Right wrist radiograph · lat view · initial study
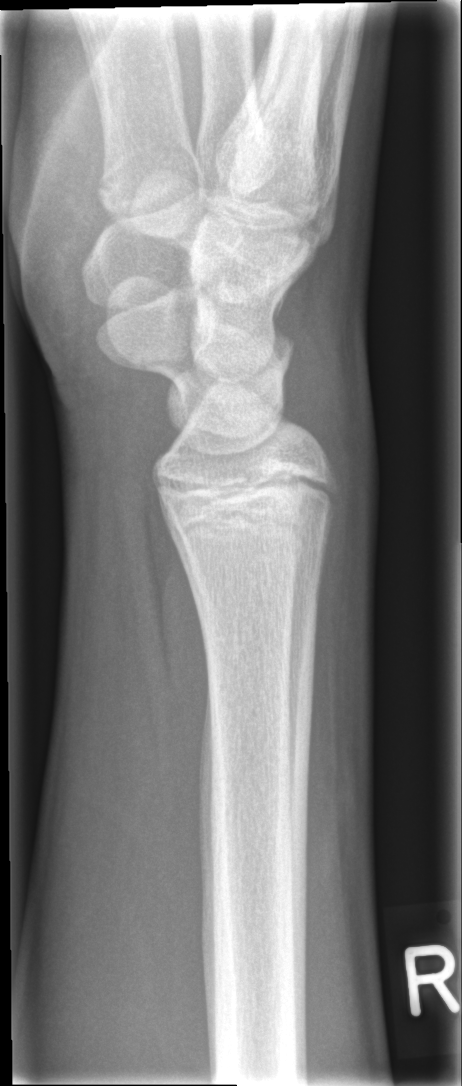

Bone fracture: none labeled